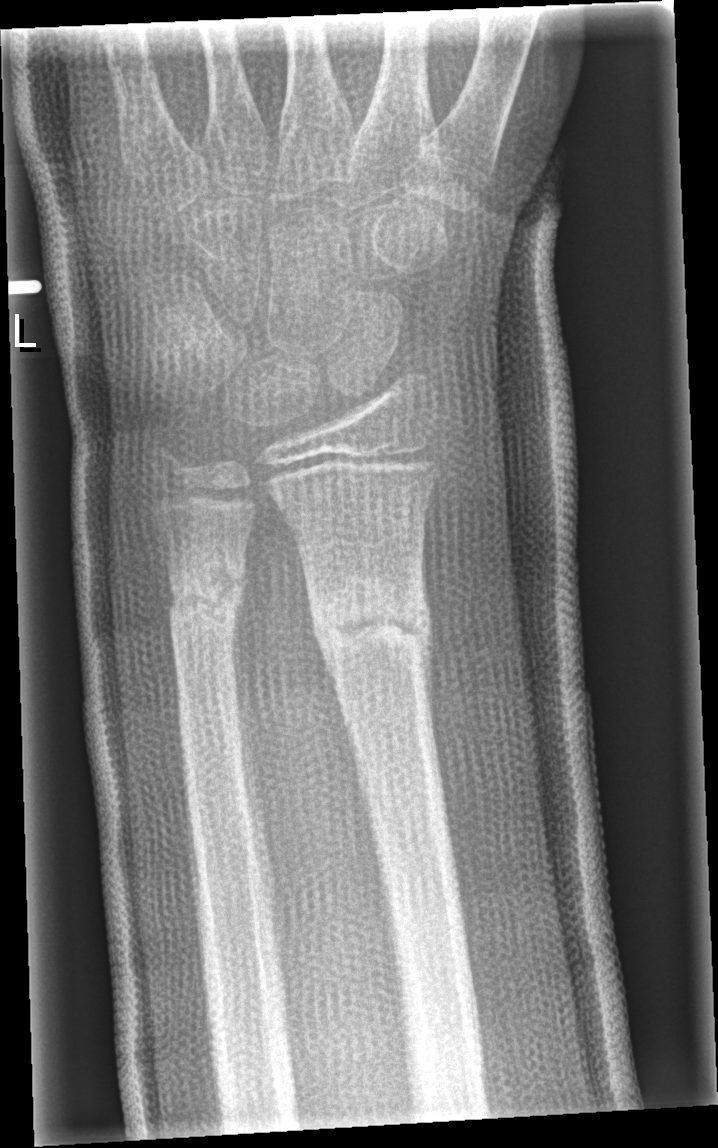

Frontal projection; Lt plain radiograph of the wrist; imaged through cast; acquired on Siemens:
Q: Is there a fracture?
A: Bone fracture identified at <304,577>-<438,666>; <159,554>-<250,637>